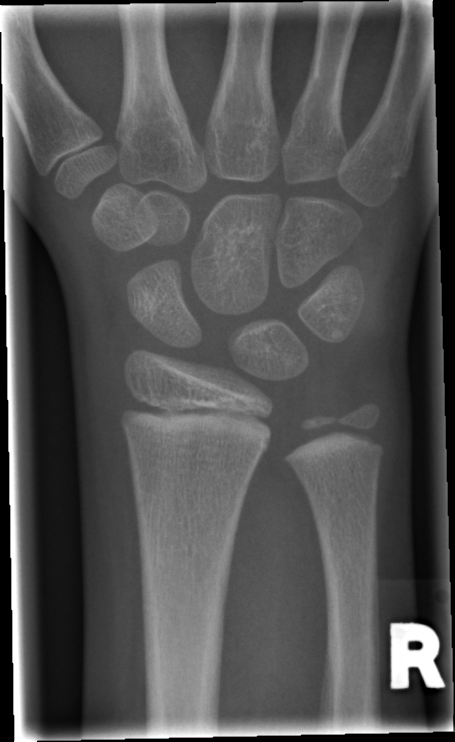

Right wrist plain film | PA projection | acquired on Siemens —
fracture: none labeled